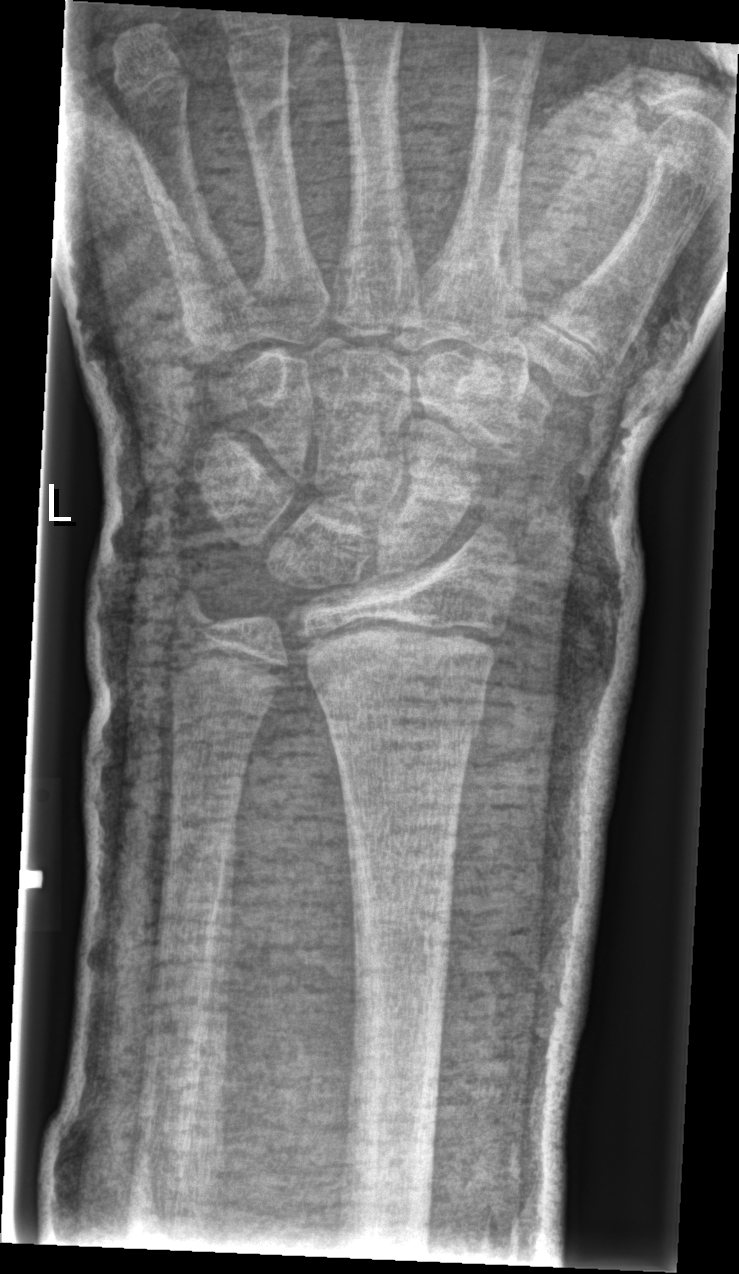
Posteroanterior view | left wrist X-ray | pediatric patient (boy, age 13.3).
Fracture classified AO/OTA 23r-M/2.1; 23u-E7. Bone fracture identified at 316 694 488 761; 162 583 224 643.